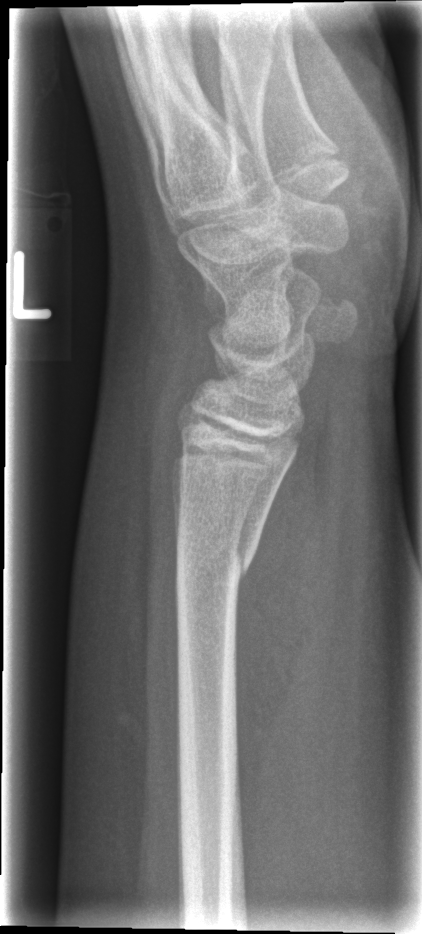

Lateral view; left wrist XR; initial study; acquired on Siemens —
Q: Pronator fat-pad sign?
A: Positive pronator fat-pad sign identified at bbox(236, 397, 334, 820)
Q: AO code?
A: AO/OTA classification: 23r-M/2.1
Q: Is there a fracture?
A: Fracture — bbox(171, 525, 258, 600)